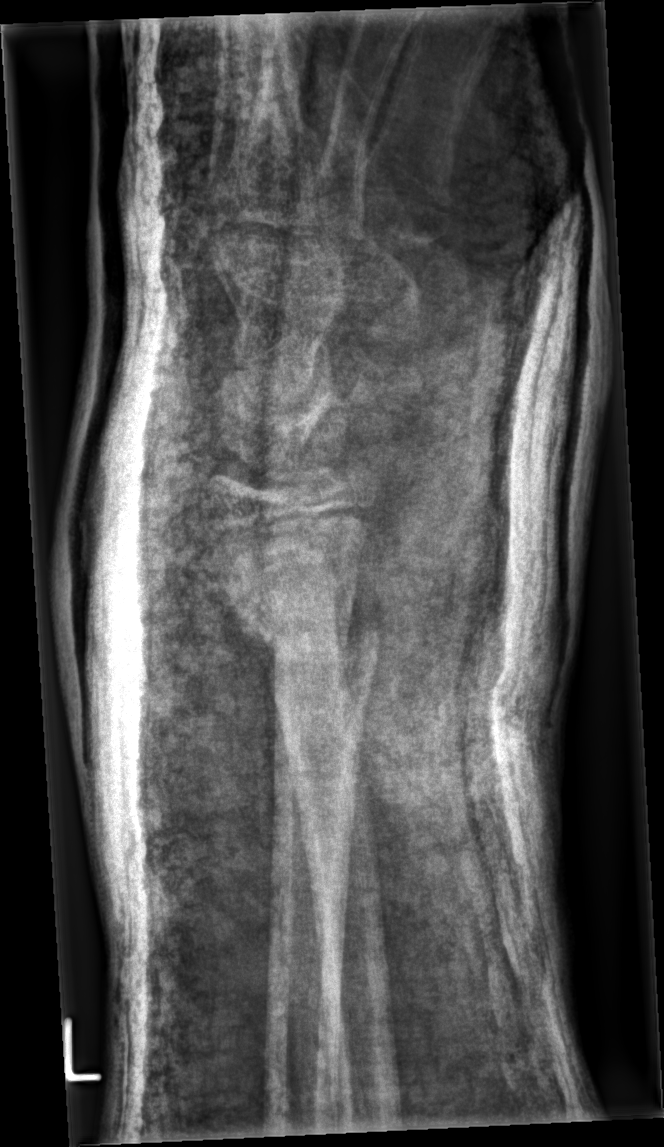

L wrist plain film · lateral view · follow-up · Siemens —
Fx: bbox(241, 601, 391, 661). AO/OTA classification: 23r-M/3.1; 23u-E/7.